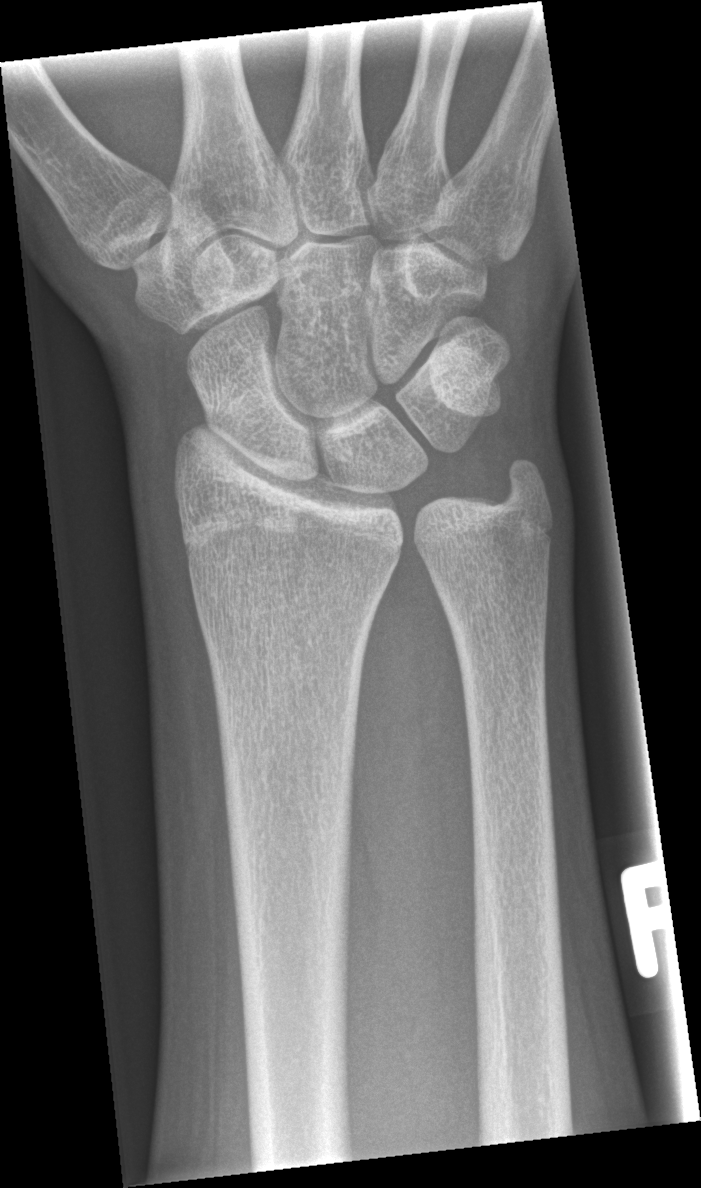

R pediatric wrist radiograph; PA/AP; 16.5y F
FINDINGS: No fracture bounding box.